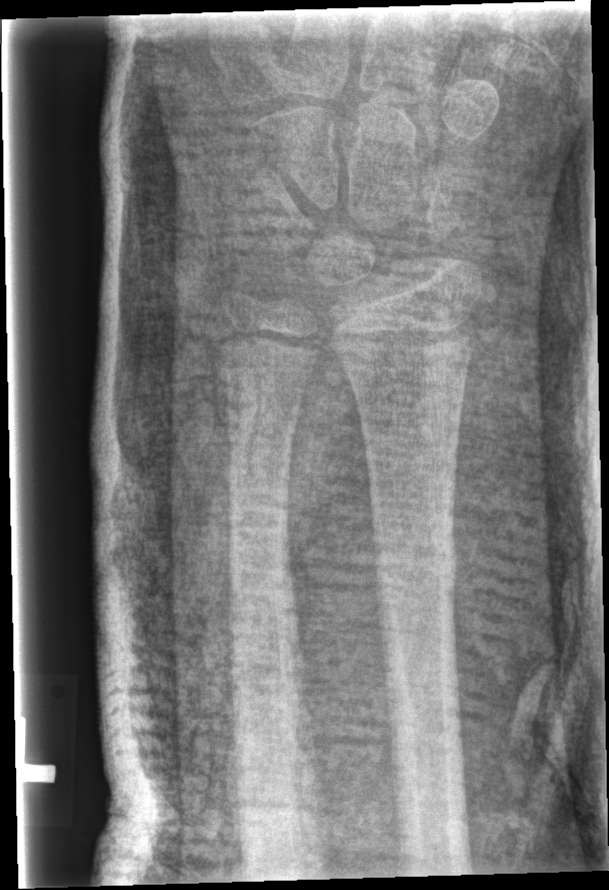

Left wrist plain film | AP | cast in situ —
(coordinates are [x1, y1, x2, y2] in image pixels)
Fx: bbox(369, 543, 459, 600)